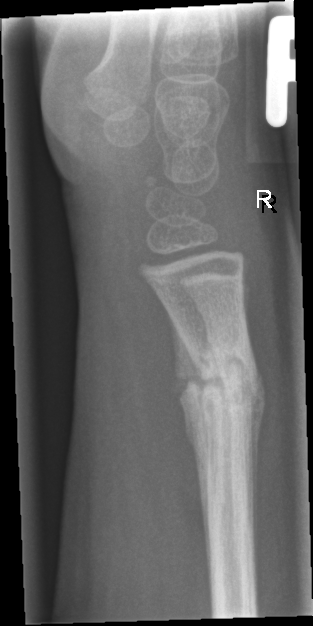
Right wrist X-ray · lateral view —
Osteopenia = present
AO code = 23-M/3.1
Periosteal new bone = bbox(166, 307, 208, 546); bbox(252, 369, 266, 510)
Fx = 1 @ bbox(180, 348, 263, 419)